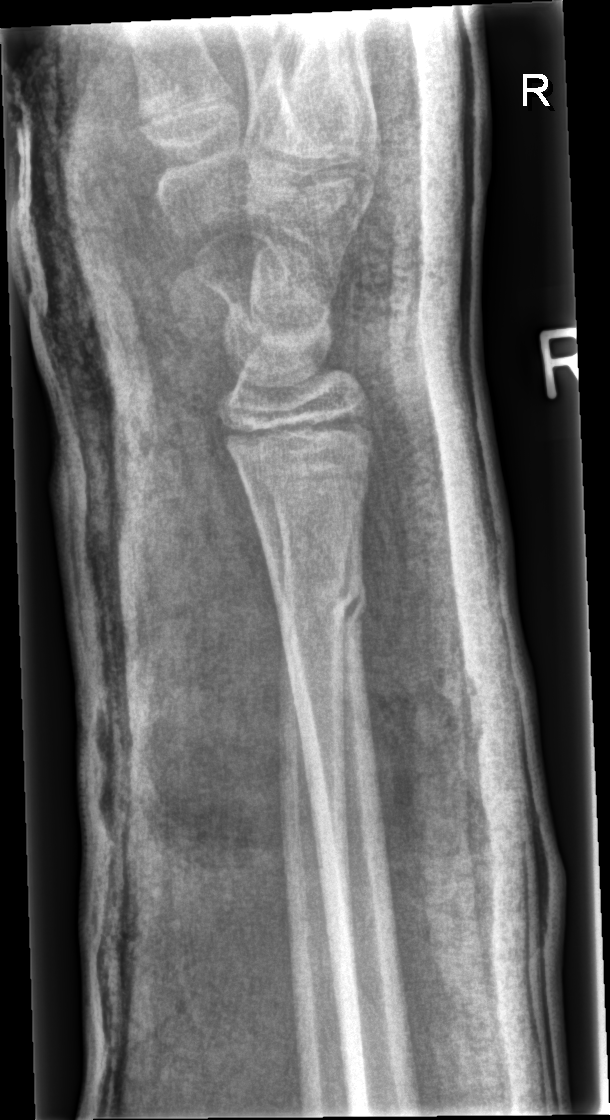

Lateral projection | right wrist XR | male, 15.2 yo | Siemens | 610 by 1120 pixels.
Findings: Fx: 264,557,370,635.